Lt pediatric wrist radiograph, frontal, follow-up. 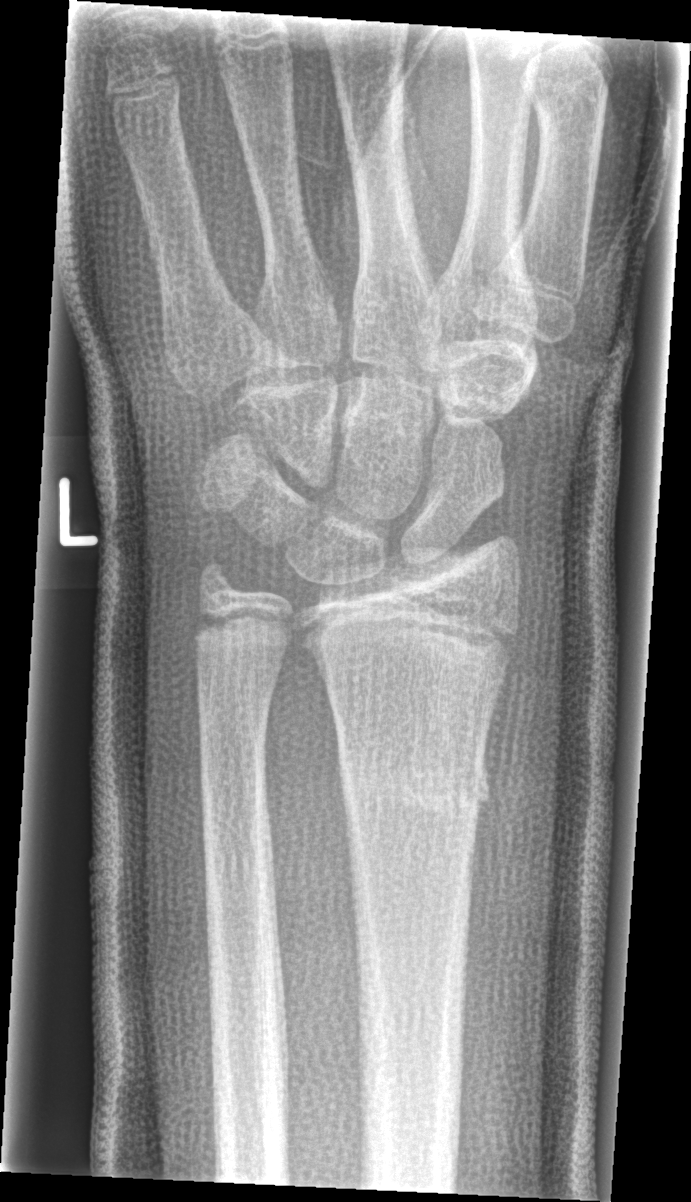
Coordinates are [x1, y1, x2, y2] in image pixels.
Fracture identified at [x1=331, y1=730, x2=494, y2=829].
AO/OTA classification: 23r-M/3.1; 23u-E/1.